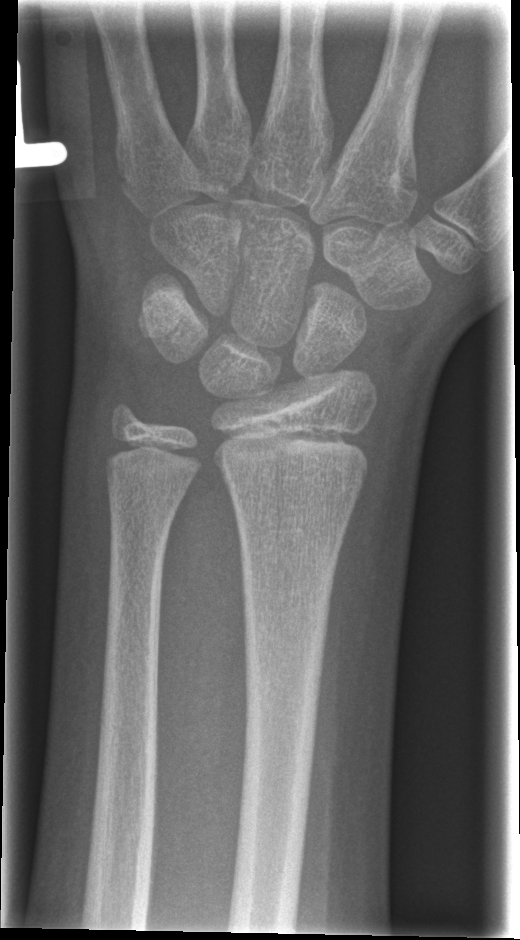

Left pediatric wrist radiograph | PA projection | pediatric patient (female, age 10) | equivocal findings | Siemens.
No fracture annotation.